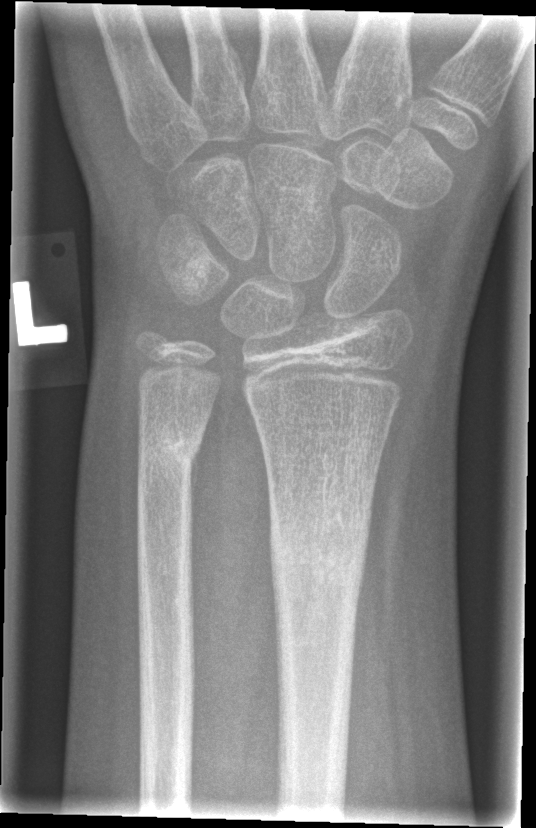 Frontal projection, left wrist plain film, 536 by 828 pixels:
Fx = 2 @ [x1=265, y1=501, x2=376, y2=601] [x1=133, y1=412, x2=209, y2=493]